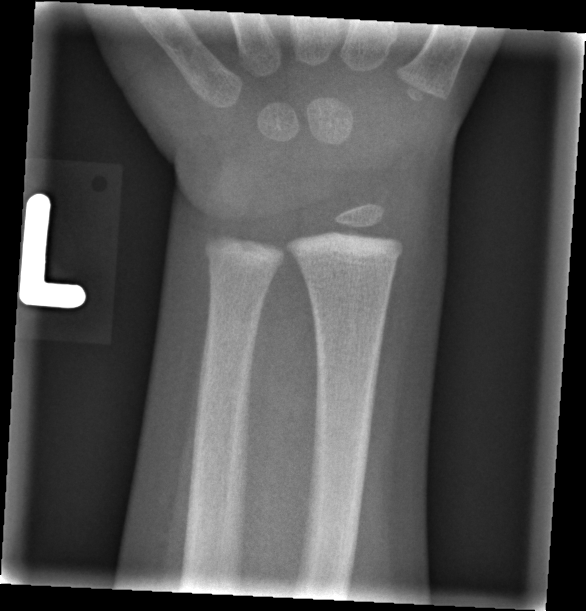
Left plain radiograph of the wrist; PA; Siemens; image 84.4 mm wide:
Findings: No fracture annotation.